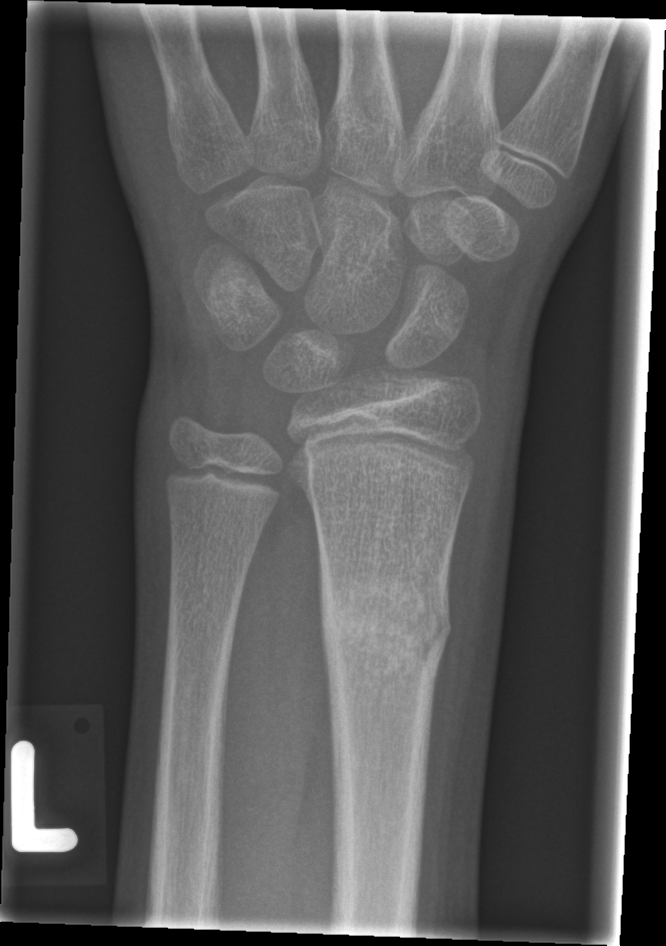

Left wrist X-ray · frontal projection · 12-year-old boy · subsequent exam.
Coordinates are [x1, y1, x2, y2] in image pixels. Bone fracture identified at 312 563 456 685.